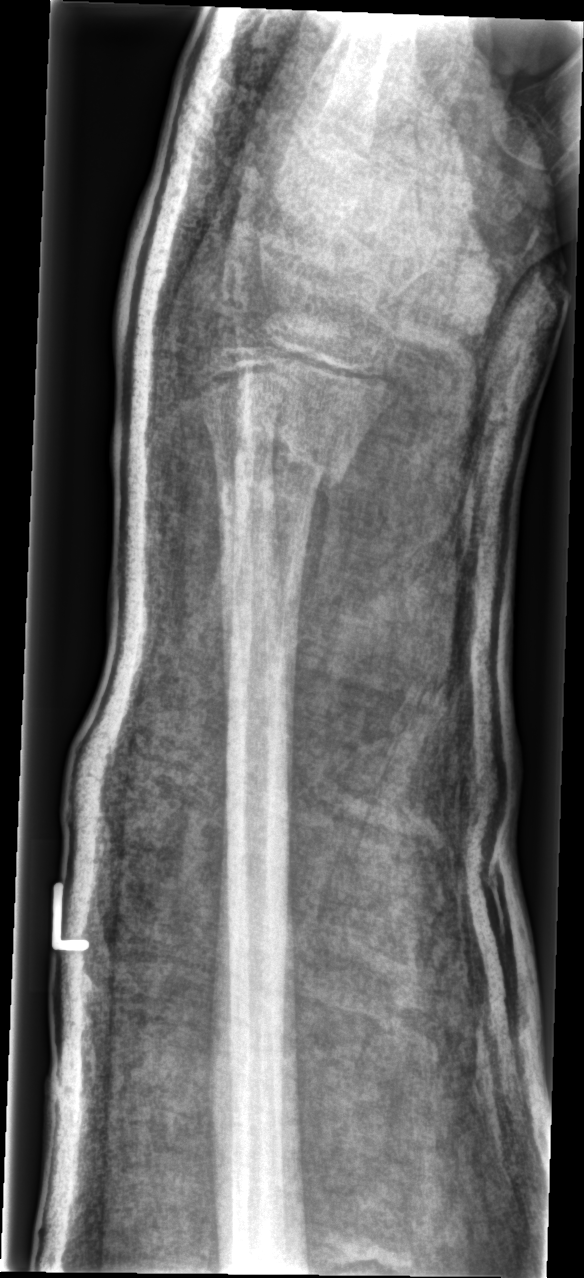
Left pediatric wrist radiograph; lateral; pediatric patient (boy, age 10.5):
FINDINGS: (pixel coordinates, top-left origin, xyxy) Fracture classified AO/OTA 23r-M/3.1; 23u-M/2.1. Fracture — (left=219, top=411, right=366, bottom=518).